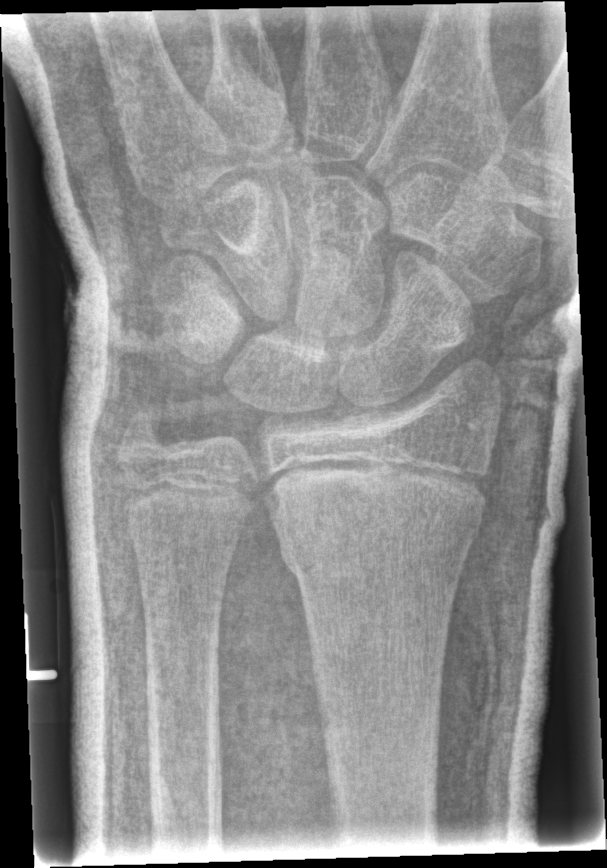 Lt wrist radiograph · PA/AP projection · pediatric patient (boy, age 14.2) · follow-up study · in cast —
FINDINGS: (pixel coordinates, top-left origin, xyxy) Bone fracture: 273,487,490,585. AO/OTA classification: 23r-E/2.1; 23u-E/7.